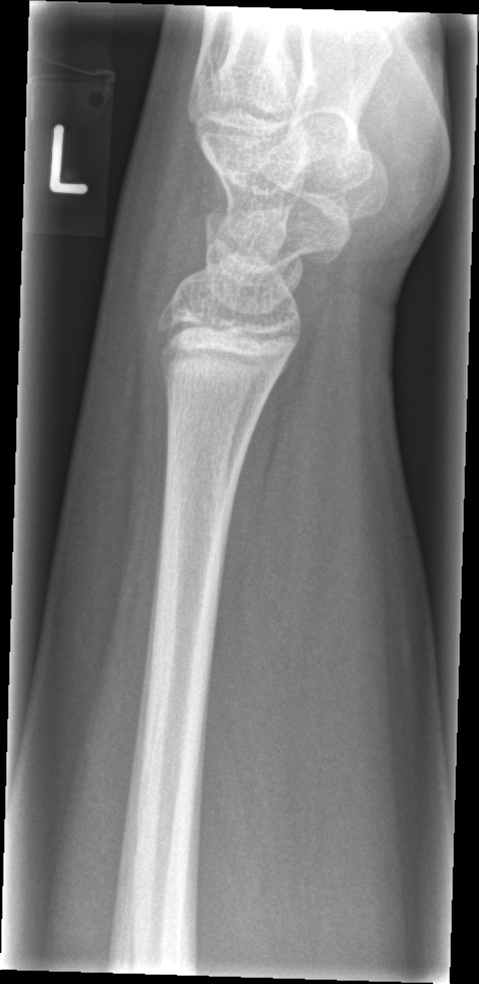

L wrist X-ray; lat; pediatric patient (girl, age 11.5); 479x984.
Bone fracture = none labeled